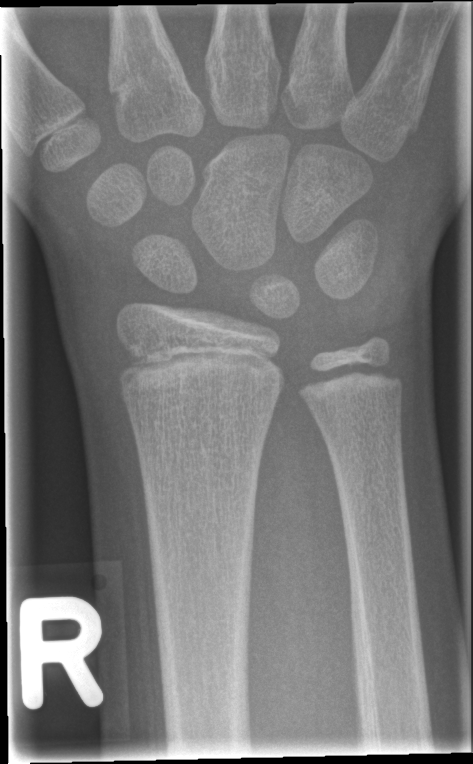

Right wrist plain radiograph of the wrist, PA projection, 9.5-year-old boy
Q: Locate any fractures.
A: No fracture annotation